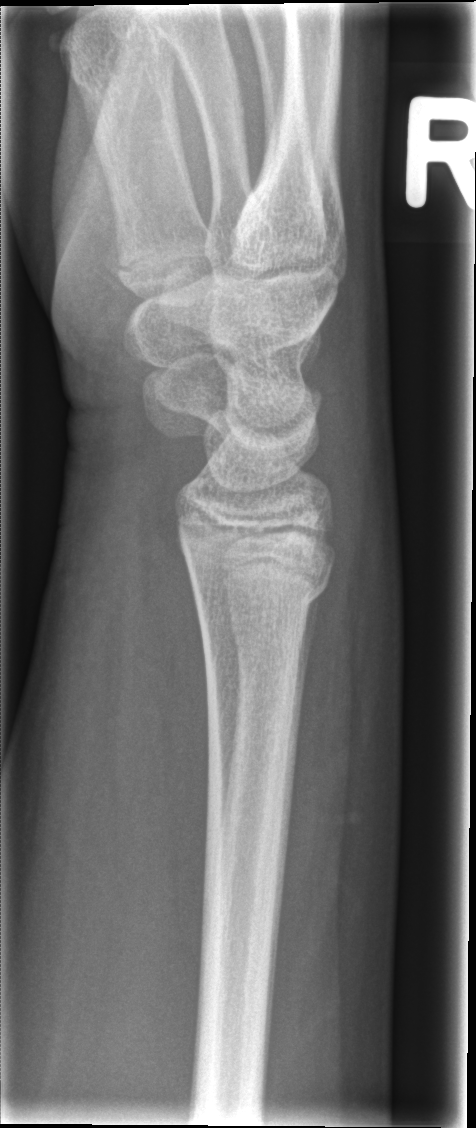
Right wrist pediatric wrist radiograph · lateral · age 12.8 y, girl · index exam · Siemens · 68.5 mm image width
Q: Fracture present?
A: Fracture — 187 557 336 634
Q: Is the pronator sign positive?
A: Positive pronator fat-pad sign: 137 520 210 879